L wrist radiograph; lateral view; male, 11.3 yo —
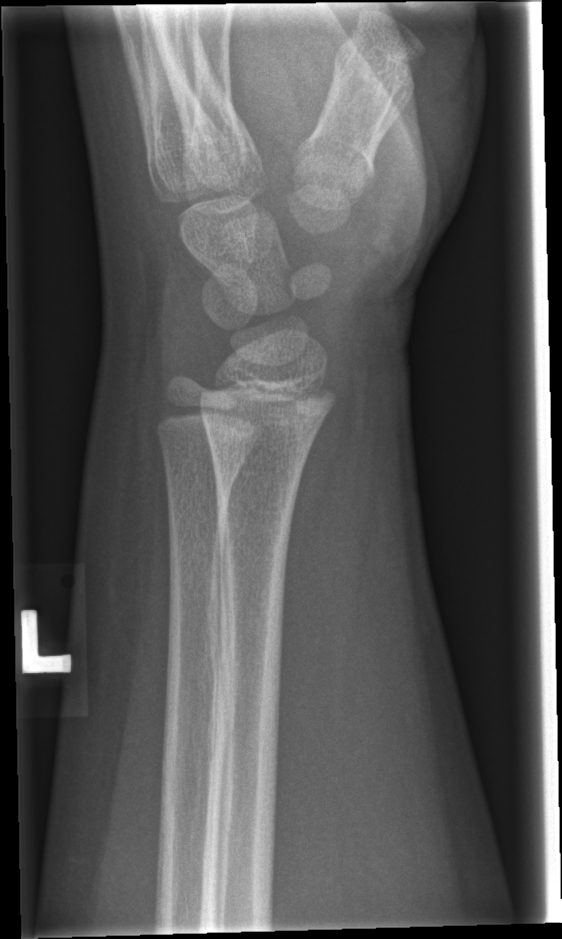

No fracture bounding box.